Posteroanterior view; left wrist X-ray; boy, 13.3 yo —
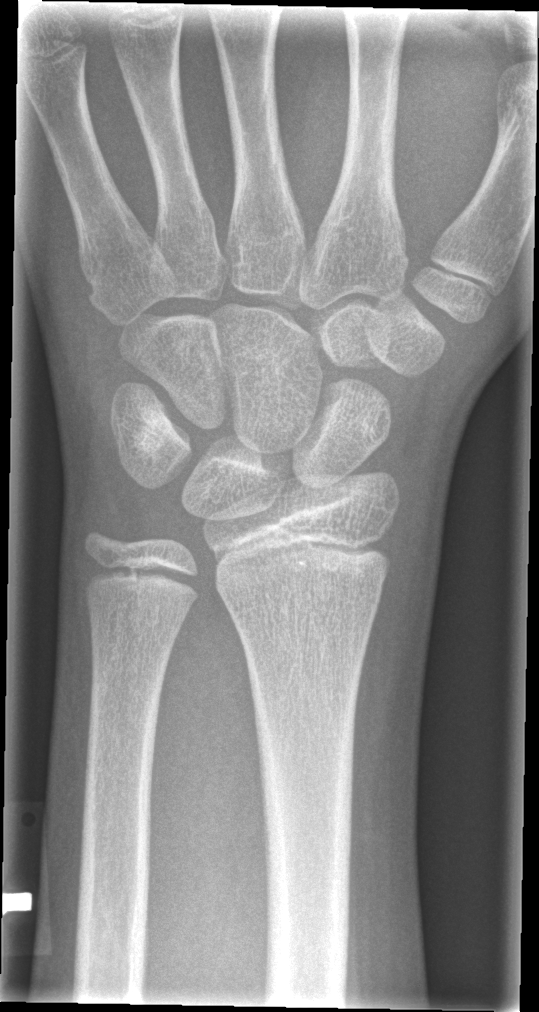
FINDINGS — Fracture: none labeled.